PA, right wrist XR, image 78.3 mm wide —
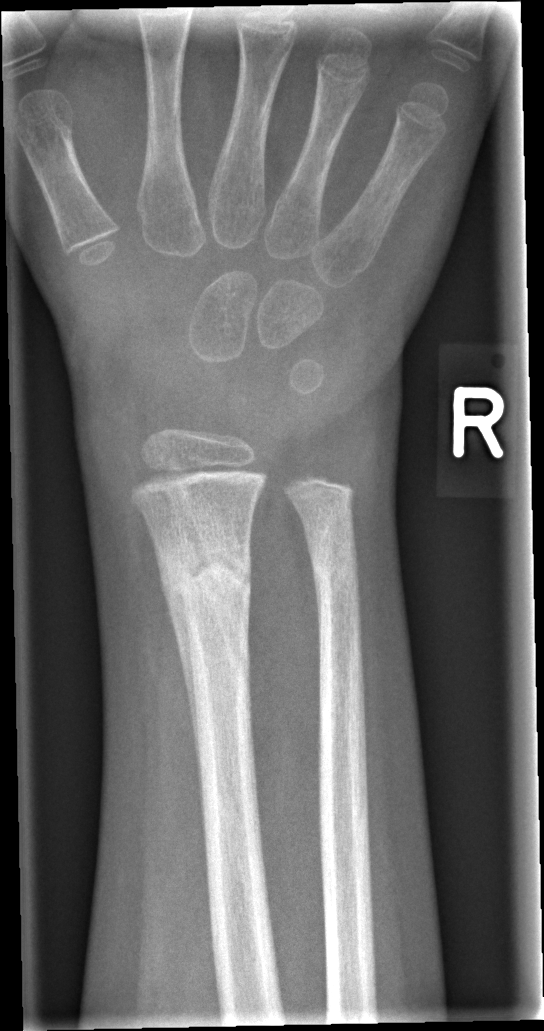

Periosteal new bone: bbox(158, 558, 201, 772). Bone fractures — bbox(158, 541, 254, 604) bbox(308, 530, 362, 598).